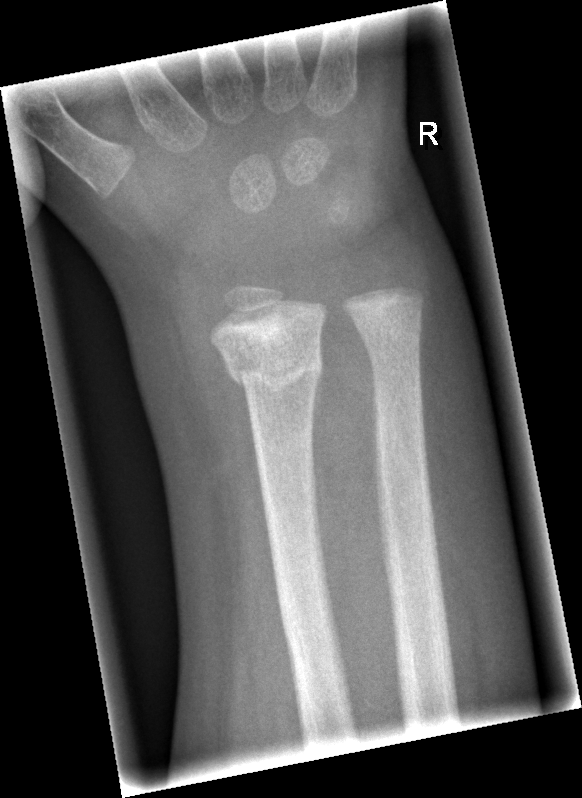 AP, Rt wrist XR, pediatric patient (boy, age 2.1).
* One Fx at [x1=226, y1=336, x2=325, y2=403].
* Fracture classified AO/OTA 23r-M/3.1; 23u-M/2.1.